Lat view; Rt pediatric wrist radiograph; age 10.3 y, girl —

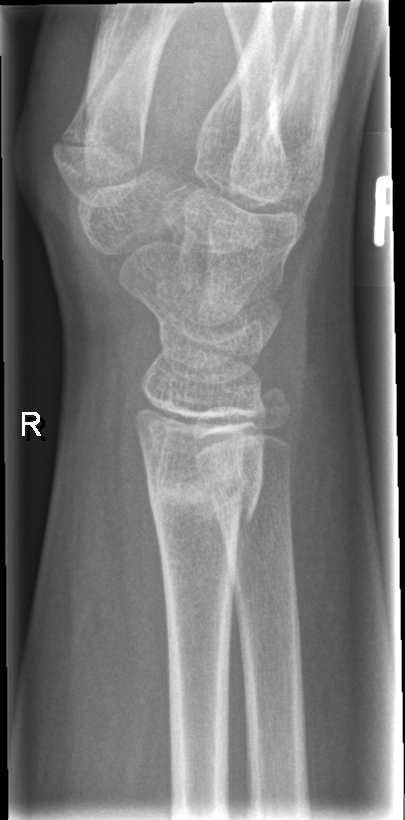

{"osteopenia": "present", "fracture": "[x1=143, y1=456, x2=265, y2=534], [x1=252, y1=380, x2=298, y2=426]", "ao": "23r-M/3.1; 23u-E/7"}